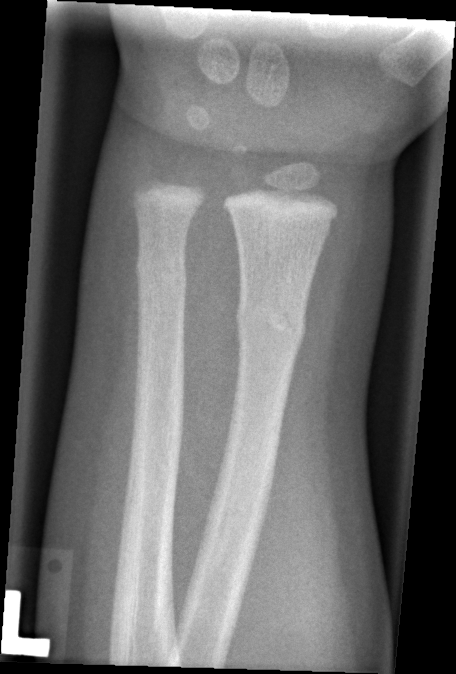

Lt wrist XR, AP projection, 1.5-year-old male, index exam:
Fracture identified at [x1=232, y1=296, x2=308, y2=351] [x1=132, y1=255, x2=189, y2=295].